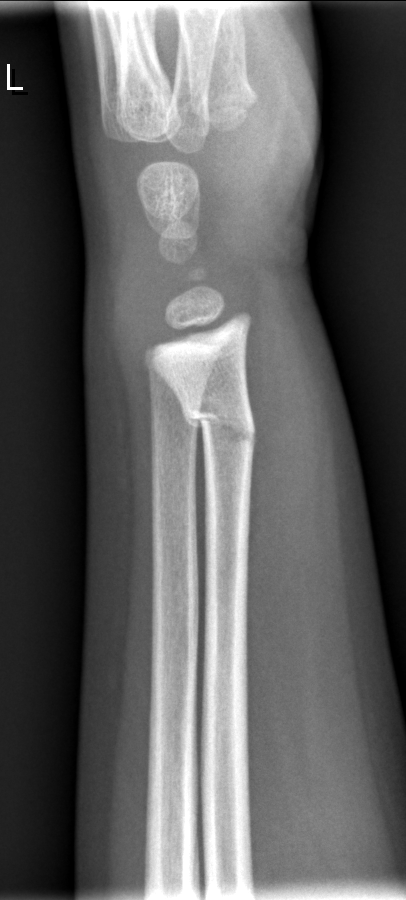 Left wrist radiograph · lat view · Siemens · 406x900.
Bone fracture: 1 @ 177,395,260,450